PA/AP projection; right wrist pediatric wrist radiograph; 13.5-year-old boy; follow-up study; image size 650x1070. 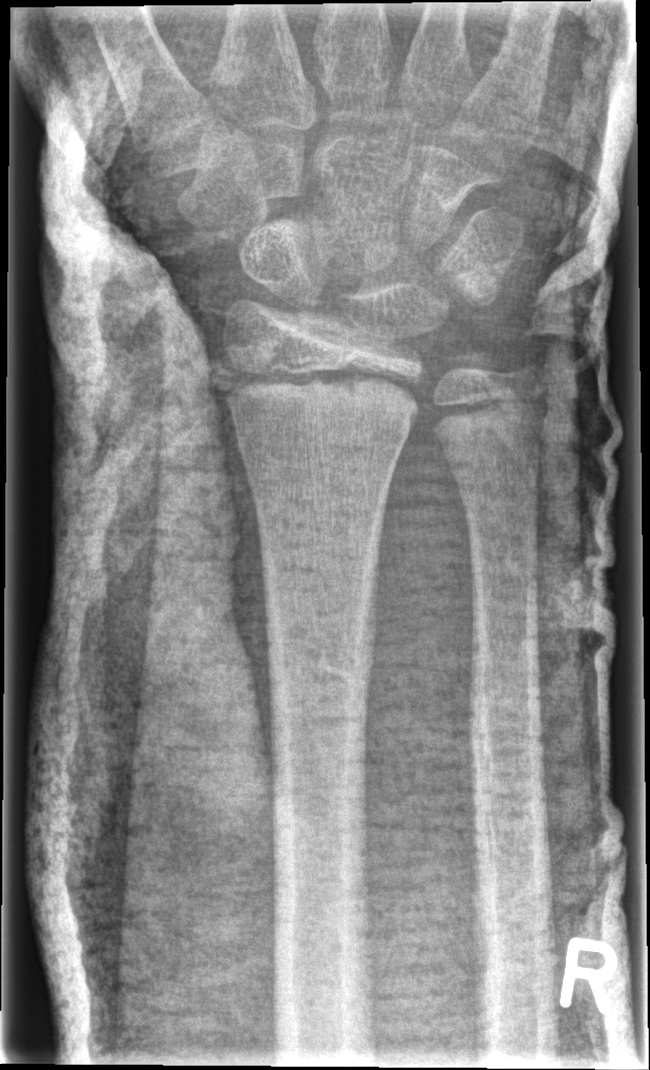 {"fracture": "[x1=215, y1=351, x2=427, y2=446]", "ao": "23r-E/2.1; 23u-E/1"}